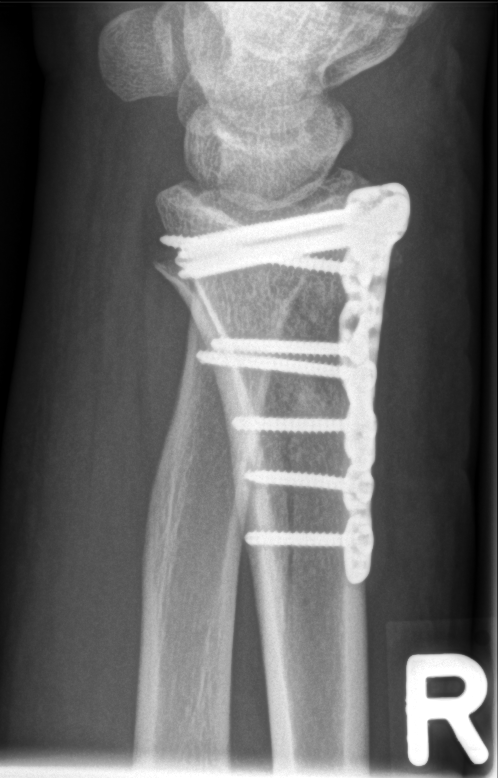
Lateral | R plain radiograph of the wrist | 15.8-year-old male | 498 x 778 px
* Fracture classified AO/OTA 23r-M/3.1; 23u-E/7.
* Fx — bbox(145, 222, 377, 332).
* Metallic hardware: bbox(157, 179, 413, 587).